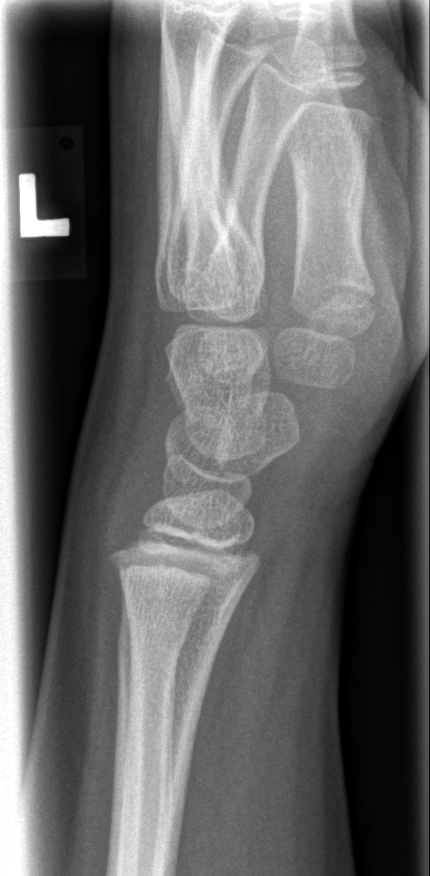

L wrist XR; lateral.
(boxes as x1,y1,x2,y2 (top-left / bottom-right, pixel units))
Fx = (112, 602, 189, 687)
Soft-tissue finding = 1 @ (59, 375, 159, 648)